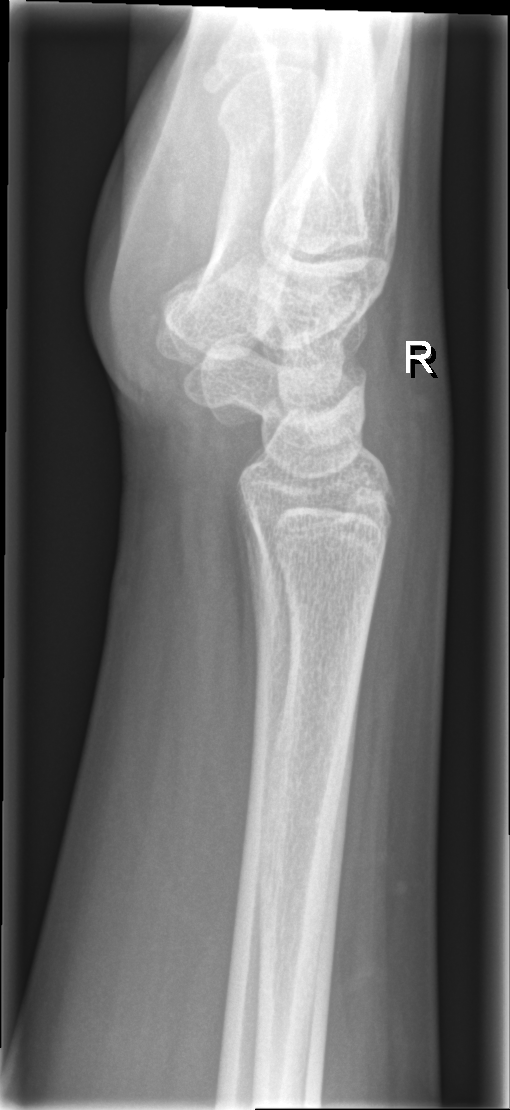

Right wrist XR · lat view · pediatric patient (girl, age 15.3) · Siemens.
Findings: No fracture labeled.